Lateral projection | Lt wrist XR | age 12.3 y, boy. 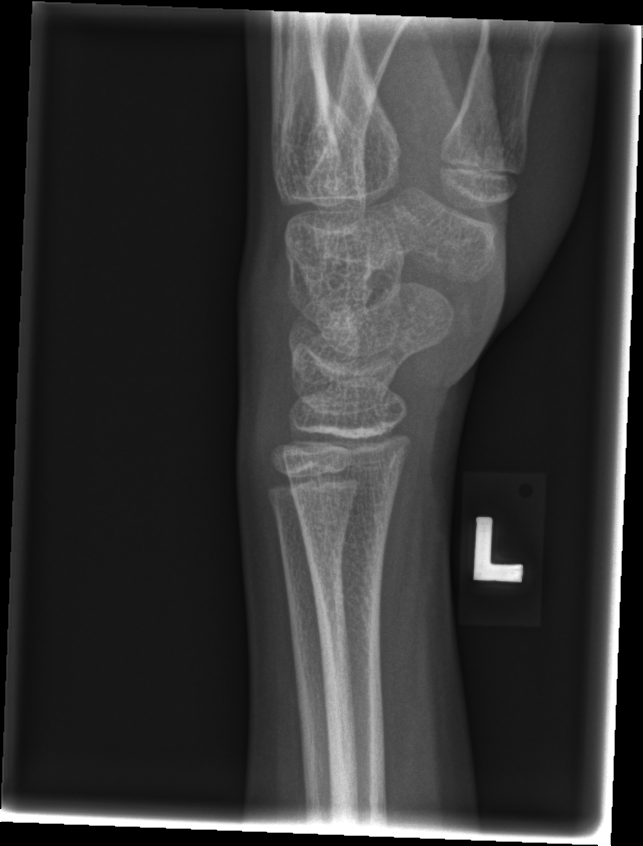 # coordinates are [x1, y1, x2, y2] in image pixels
fracture: present but not clearly seen in this view
ao: 72B(c)
softtissue: 230,216,308,424